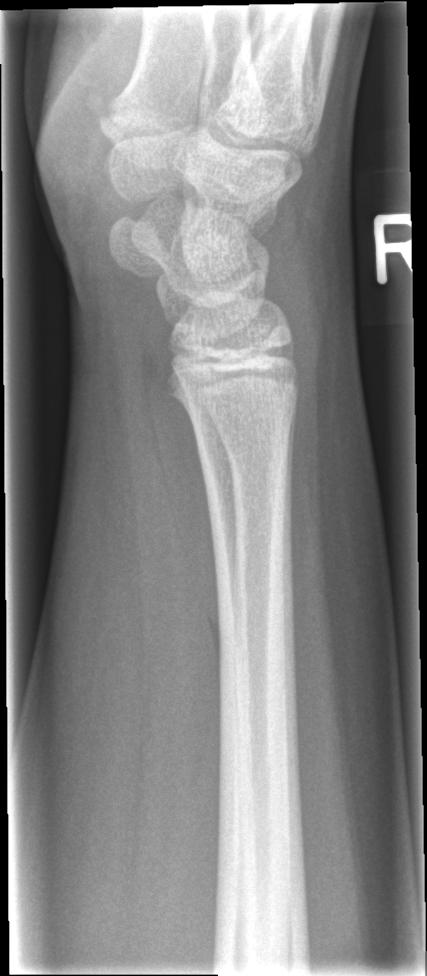 Lateral view · right wrist pediatric wrist radiograph
FINDINGS — Osteopenic. No fracture annotation.